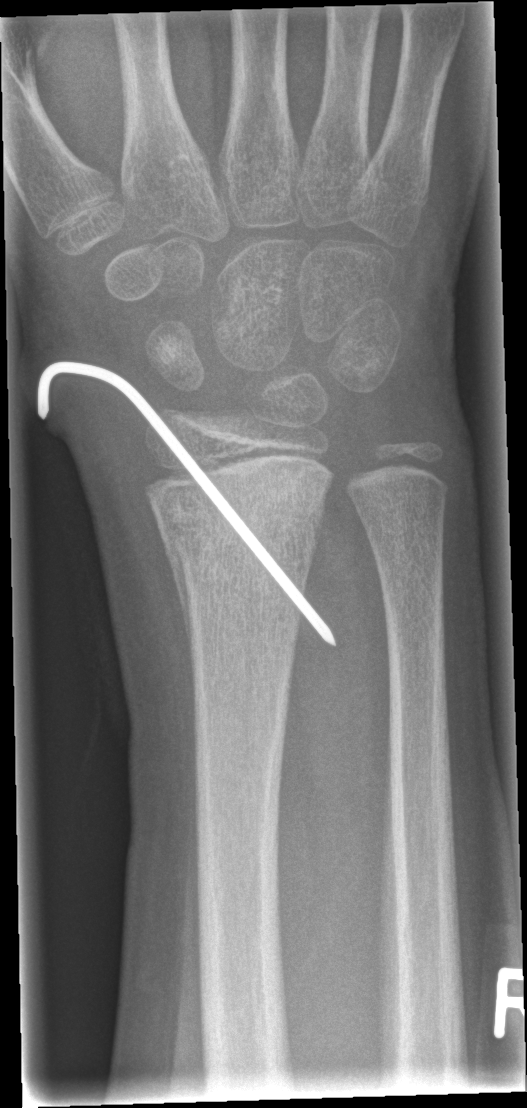

Posteroanterior projection; right pediatric wrist radiograph; acquired on Siemens; 527 x 1108 px.
Fracture = [148, 454, 333, 568]
Periosteal thickening = [163, 537, 195, 683]
AO classification = 23r-E/2.1
Metallic hardware = 1 @ [38, 363, 335, 642]
Osteopenia = present